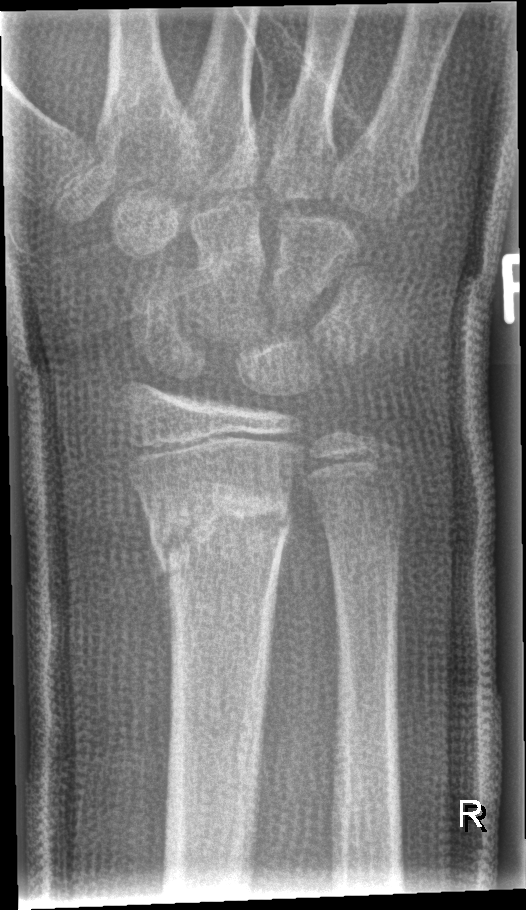

Right wrist plain radiograph of the wrist · frontal projection · follow-up study · cast present · detector: Siemens · 526 x 910 px:
periosteal thickening: <147,525>-<175,673>
Fx: <143,480>-<296,588>